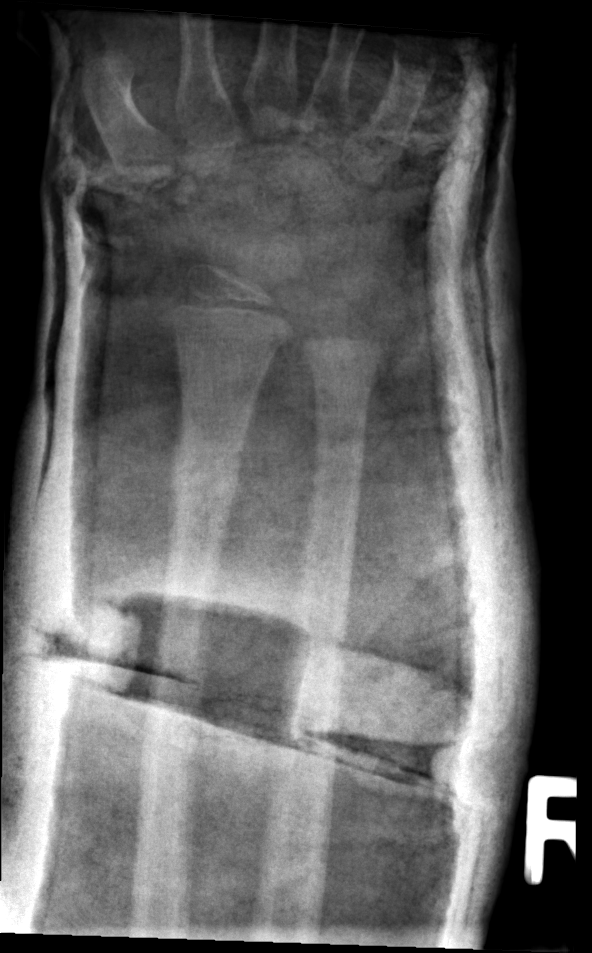
Rt wrist XR; PA:
Boxes as x1,y1,x2,y2 (top-left / bottom-right, pixel units).
Bone fracture identified at [x1=165, y1=453, x2=250, y2=513].